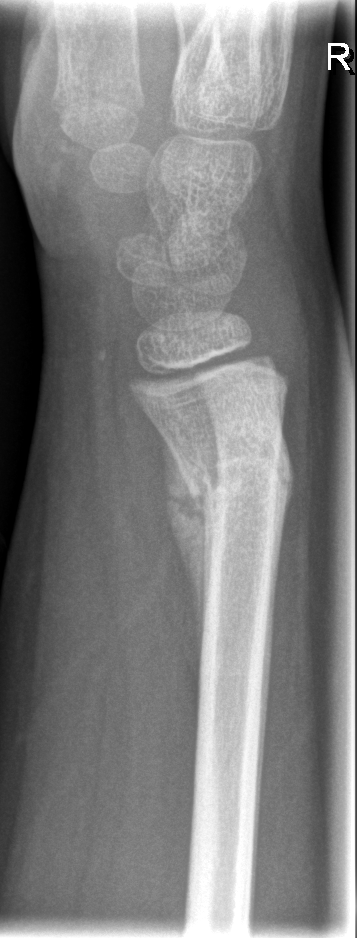
R wrist XR | lateral | follow-up study —
AO/OTA: 23r-M/3.1
Periosteal reaction: 1 @ (left=162, top=440, right=204, bottom=647)
Fracture: (left=164, top=438, right=296, bottom=582)